Frontal projection | L wrist radiograph 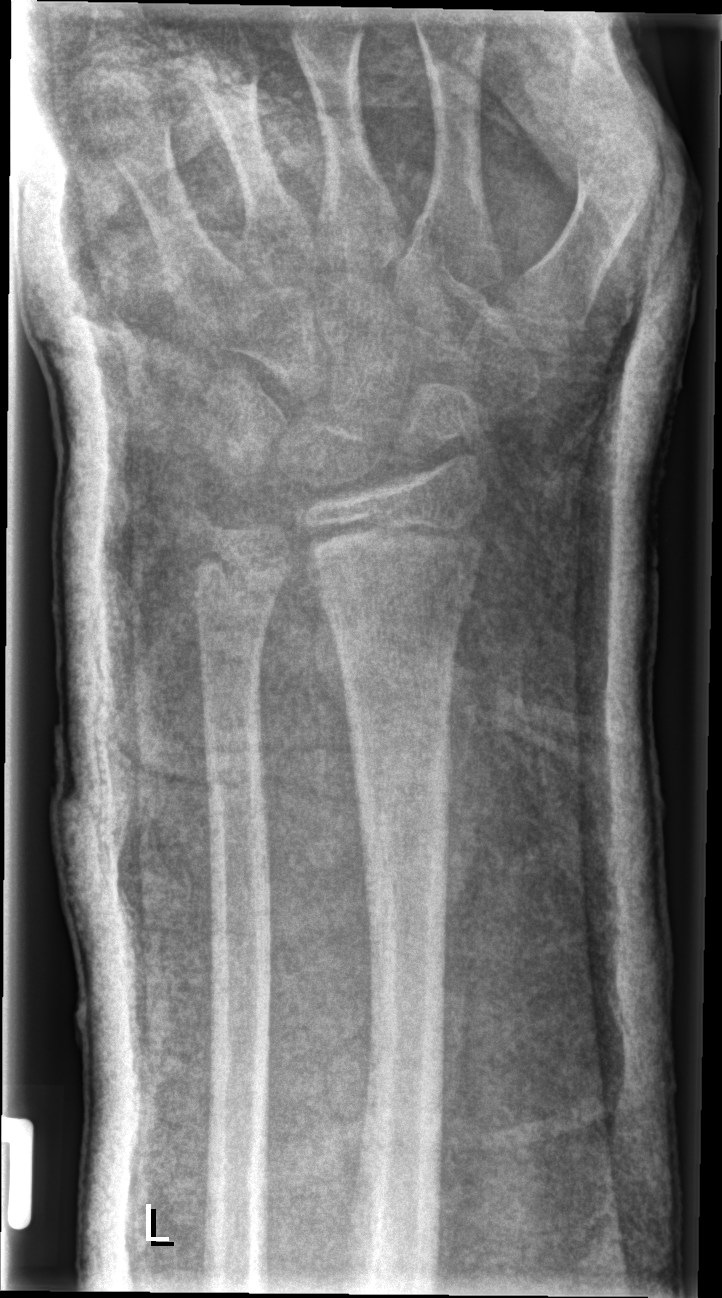

Boxes as x1,y1,x2,y2 (top-left / bottom-right, pixel units). Fracture — [301, 498, 488, 608].